PA/AP view · Rt pediatric wrist radiograph · pediatric patient (female, age 13.1) · 70.8 mm image width
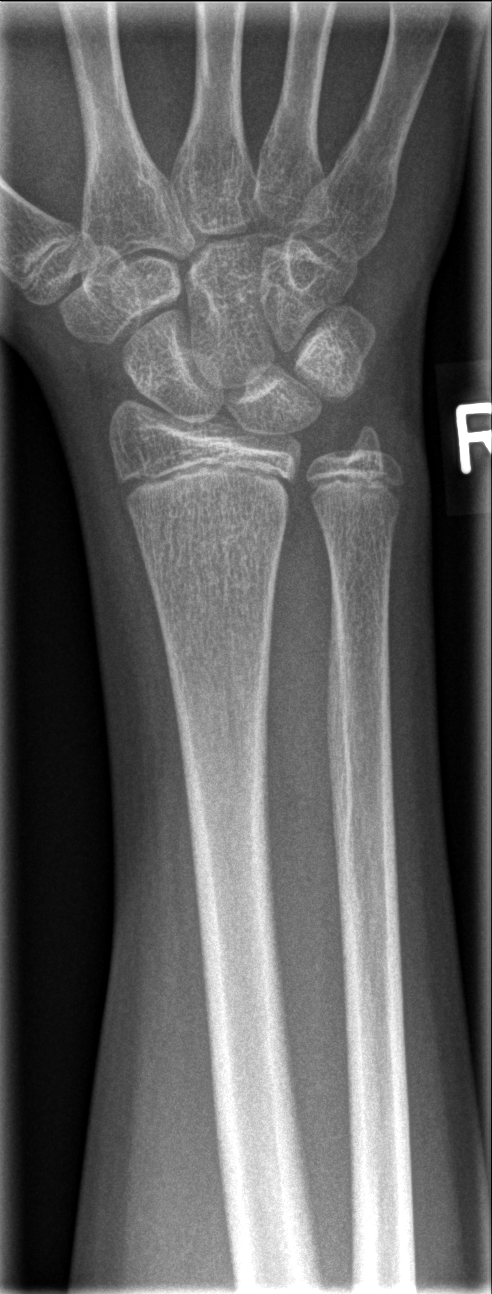

bone fracture: present but not clearly seen in this view